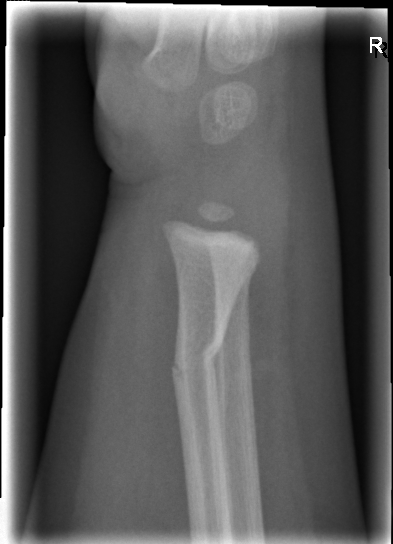

Lateral, R wrist X-ray, 2.2-year-old girl.
FINDINGS: (boxes as x1,y1,x2,y2 (top-left / bottom-right, pixel units)) Fx — [167, 325, 230, 396], [207, 247, 263, 296]. Fracture classified AO/OTA 23-M/2.1.